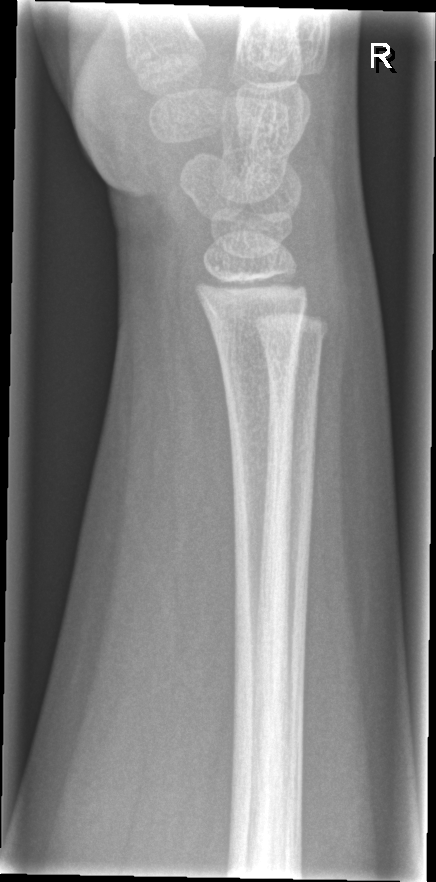

Rt wrist plain film; lateral view; presentation radiograph:
• Fx: none.